Lateral view | right wrist plain film | age 13.6 y, male | follow-up study | image 77.2 mm wide

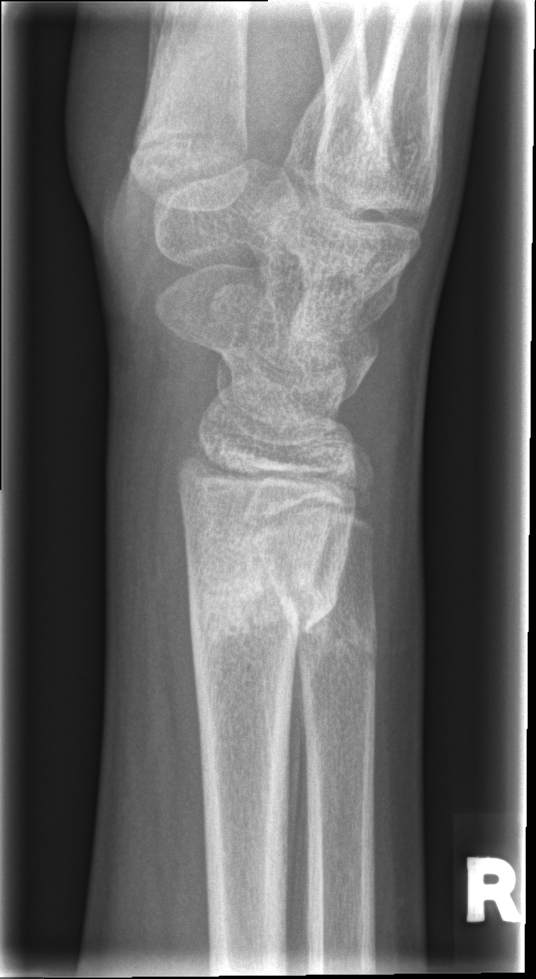
(coordinates are [x1, y1, x2, y2] in image pixels)
AO code = 23-M/3.1
Fracture = [x1=180, y1=553, x2=343, y2=667]; [x1=288, y1=588, x2=387, y2=690]